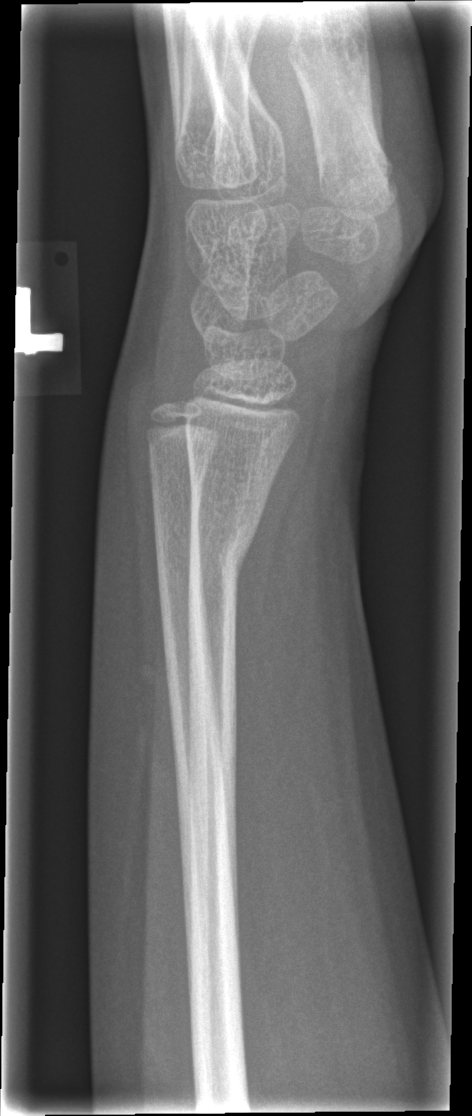

Lateral view; left plain radiograph of the wrist; 472 by 1116 pixels
• Coordinates are [x1, y1, x2, y2] in image pixels.
• AO code 23r-M/2.1.
• Fracture identified at (183, 503, 264, 602).